Frontal projection | right wrist X-ray — 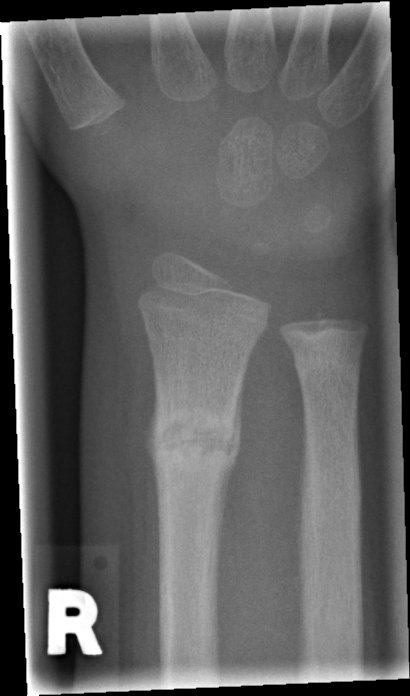 fracture: 2 @ (144, 391, 240, 477) (291, 345, 366, 387)
osteopenia: present
periostealreaction: (213, 364, 246, 600); (144, 371, 162, 545)